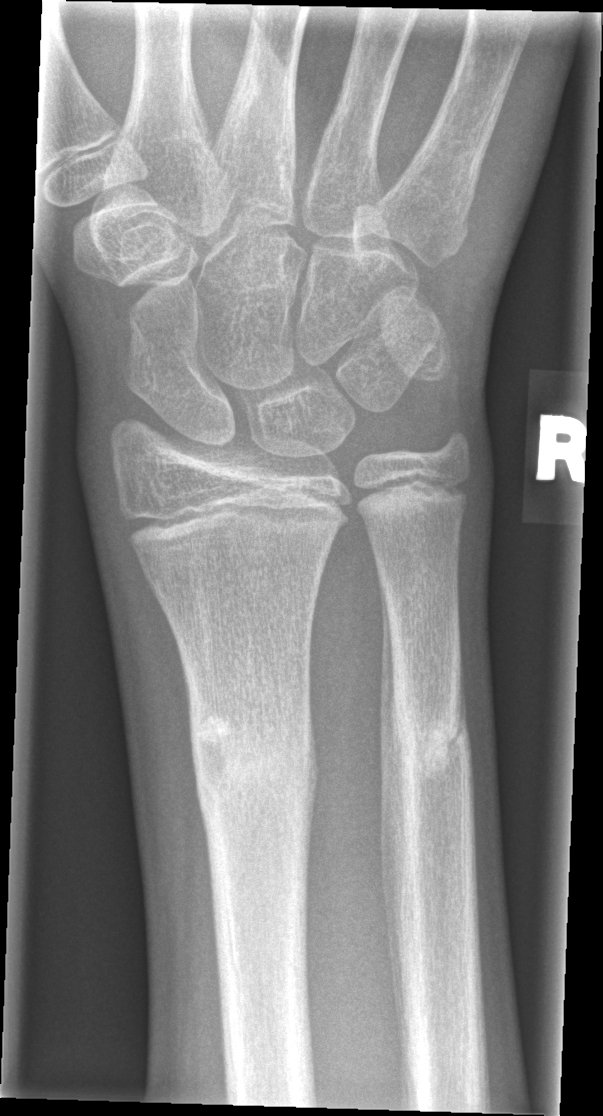

AP; right wrist pediatric wrist radiograph; male, 12.5 yo; subsequent exam
Boxes as x1,y1,x2,y2 (top-left / bottom-right, pixel units). AO code 23-M/3.1. Bone fracture identified at <187,700>-<318,823>; <392,701>-<471,780>. Periosteal thickening identified at <379,575>-<410,1066>; <458,612>-<474,852>.